R wrist radiograph | PA | follow-up | imaged through cast —
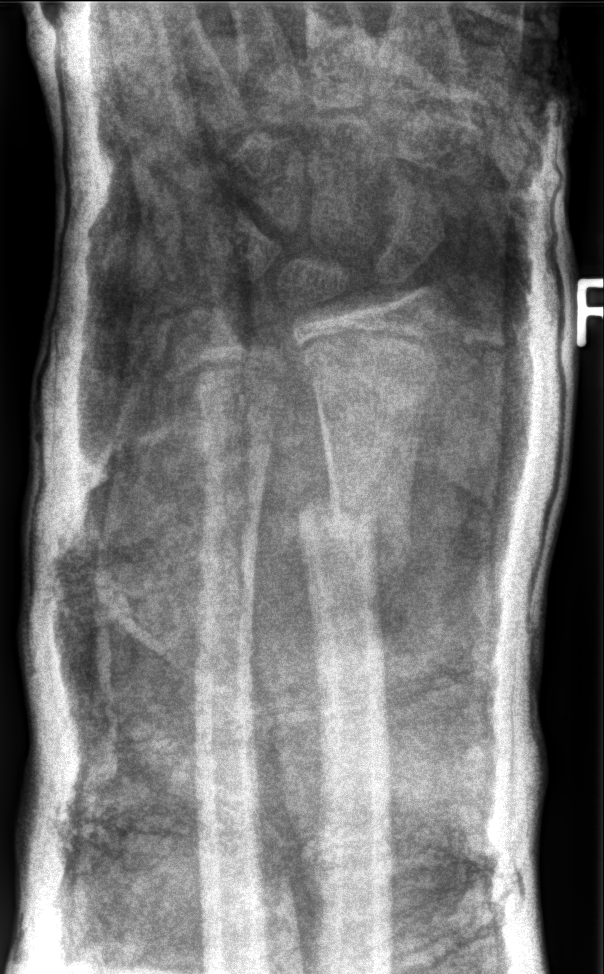

{"_coords": "coordinates are [x1, y1, x2, y2] in image pixels", "fracture": "1 @ bbox(292, 491, 416, 575)", "ao": "23r-M/3.1; 23u-M/2.1"}